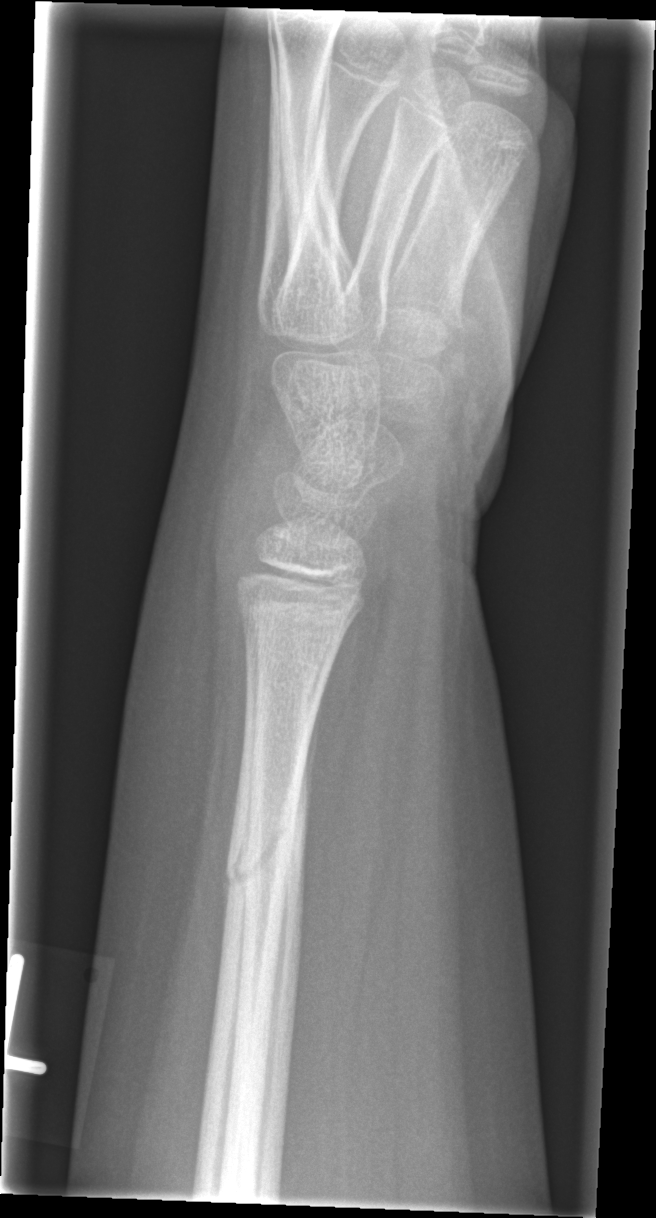 Left wrist X-ray; lat view; pediatric patient (male, age 7.9); image width 94.5 mm; 656x1218
  # pixel coordinates, top-left origin, xyxy
  osteopenia: present
  ao: 22r-D/2.1
  fracture: [x1=221, y1=816, x2=305, y2=899]